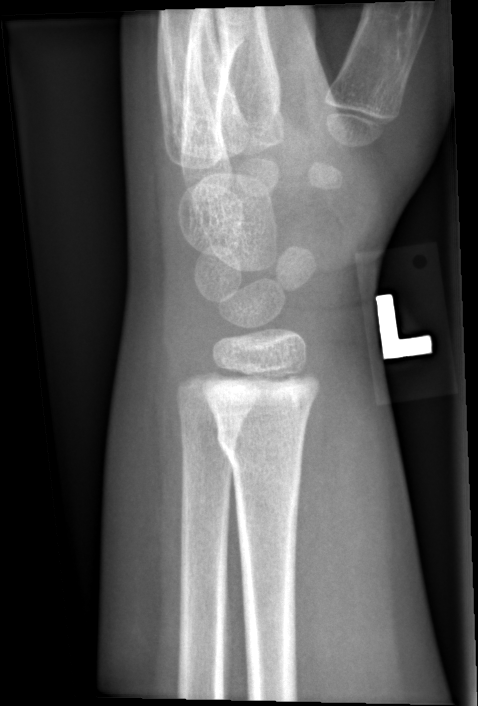

Lt wrist plain film; lat view; index exam:
Q: AO code?
A: Fracture classified AO/OTA 23-M/2.1
Q: Locate any fractures.
A: One bone fracture at bbox(213, 416, 309, 479)